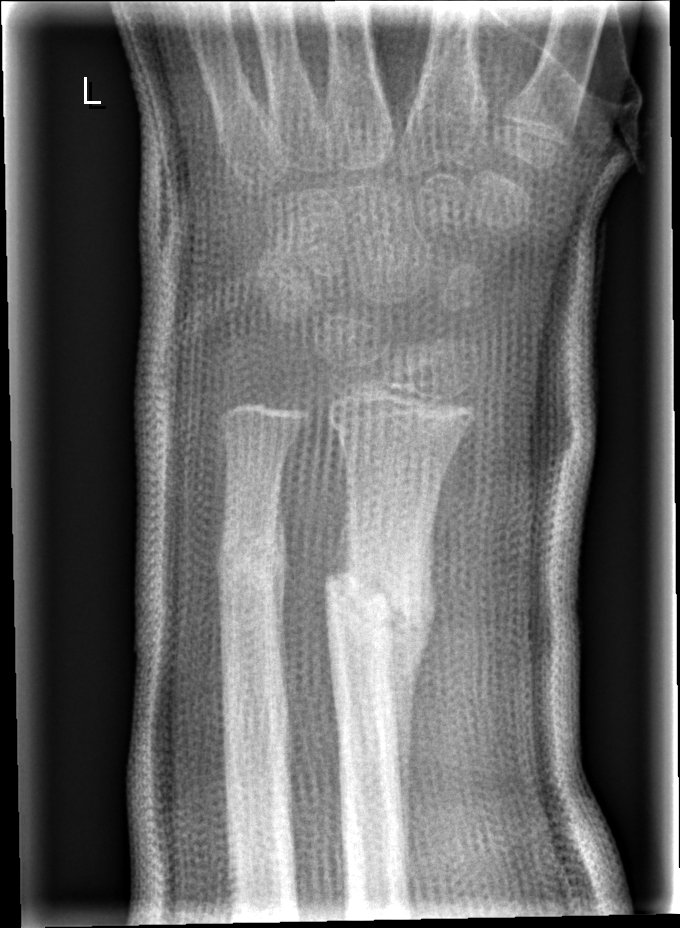
PA projection · left wrist XR · 7.6y M · cast in situ · detector: Siemens —
FINDINGS — Bone fractures — [x1=319, y1=551, x2=429, y2=636], [x1=213, y1=536, x2=290, y2=588]. Periosteal reaction identified at [x1=387, y1=523, x2=433, y2=868], [x1=272, y1=499, x2=289, y2=690].